L wrist plain film | PA/AP | 14-year-old boy | initial study
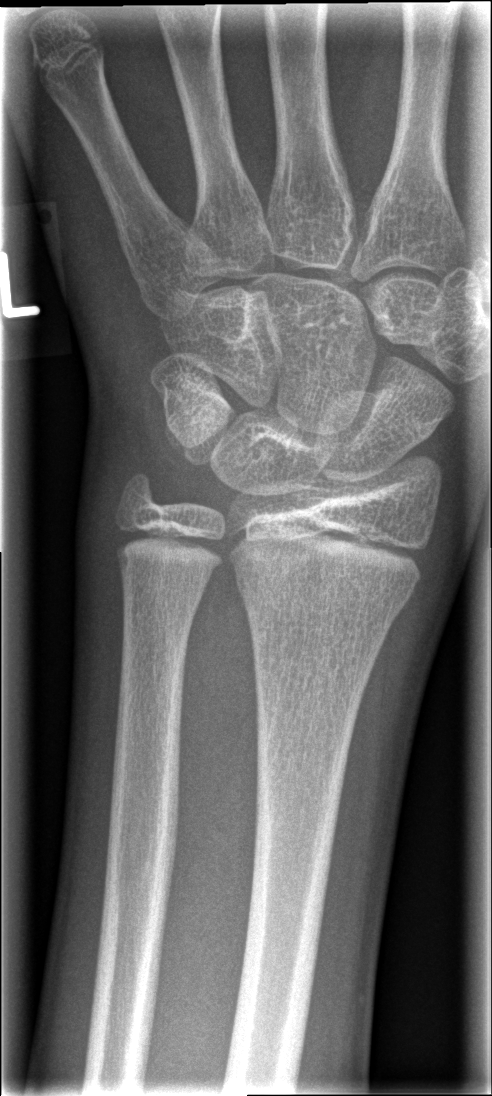

One bone fracture at (left=227, top=569, right=405, bottom=640).